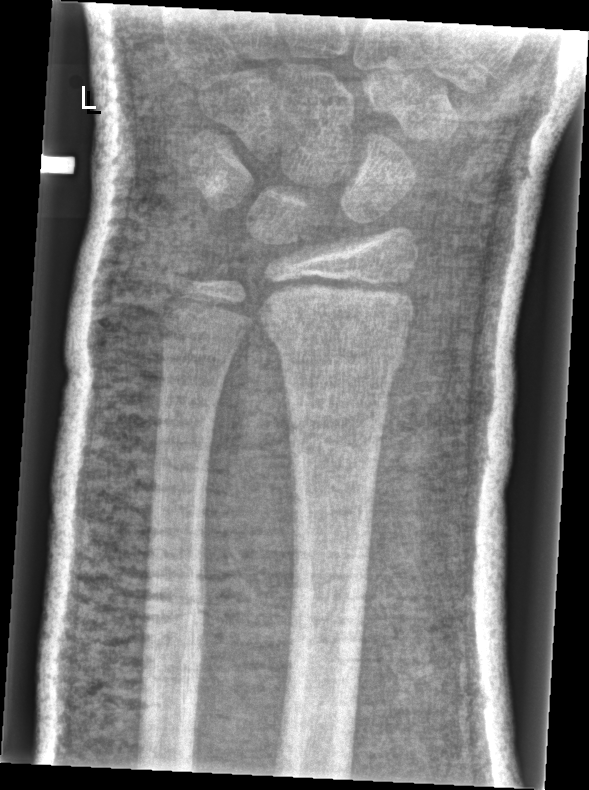

Left pediatric wrist radiograph | PA projection | age 10.7 y, girl | follow-up study | cast present | acquired on Siemens —
{"_coords": "bounding boxes in image-pixel xyxy", "ao": "23r-M/3.1; 23u-E/7", "fracture": "267,318,411,376"}